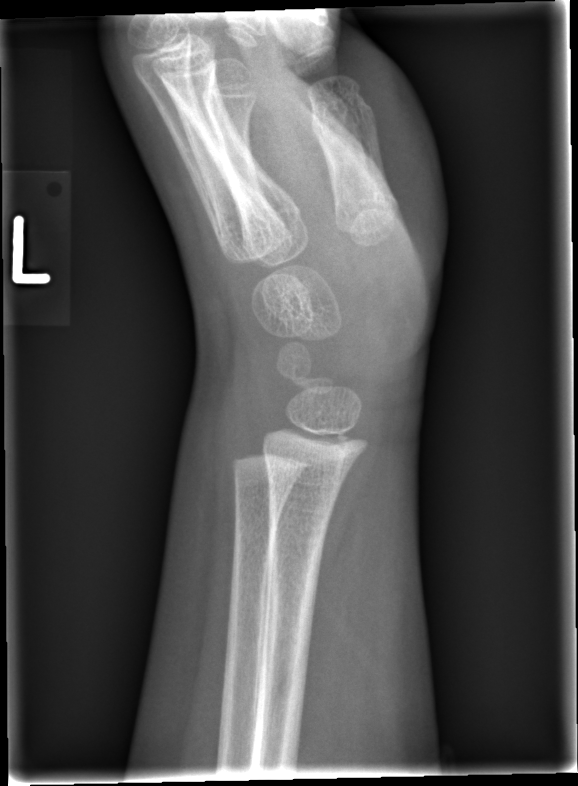
L pediatric wrist radiograph, lat, pediatric patient (girl, age 3.5) —
  fracture: none labeled